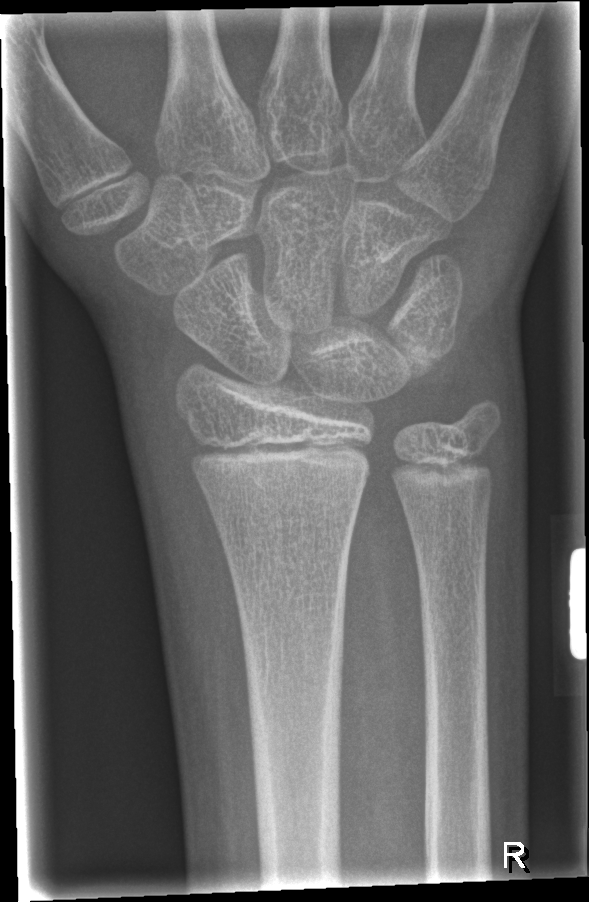 Frontal projection · right wrist radiograph · index exam · image width 84.8 mm —
- Fracture: present but not clearly seen in this view.